Left wrist plain film, lateral projection:

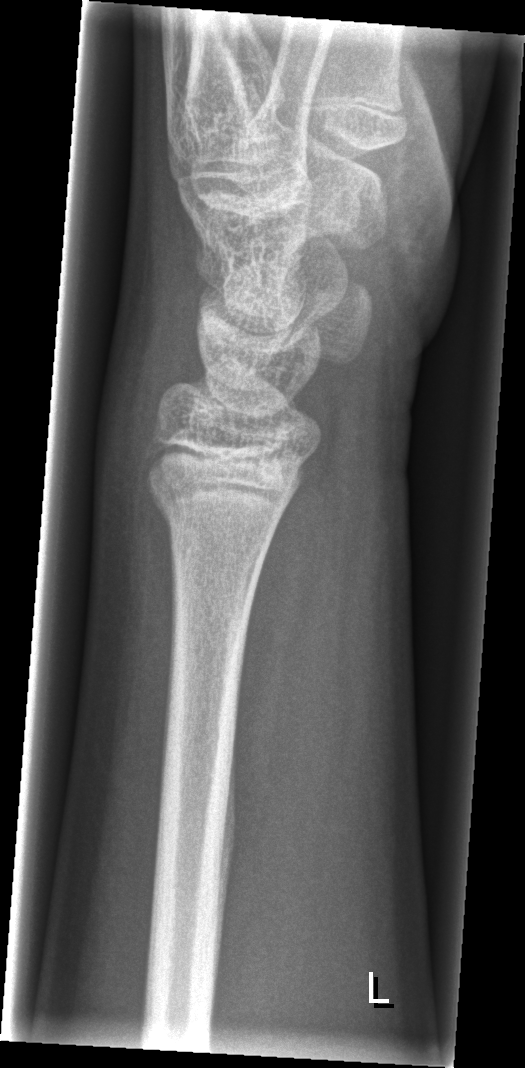

Fx identified at (149, 468, 288, 550). Fracture classified AO/OTA 23r-M/2.1.